Lateral view | L wrist XR | Siemens | image size 626x866

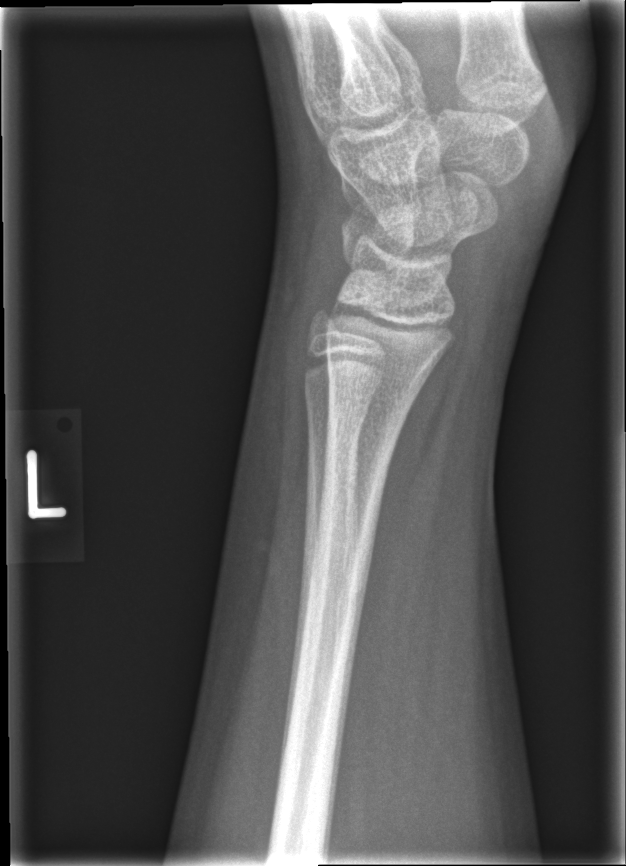 {
  "fracture": "none labeled"
}